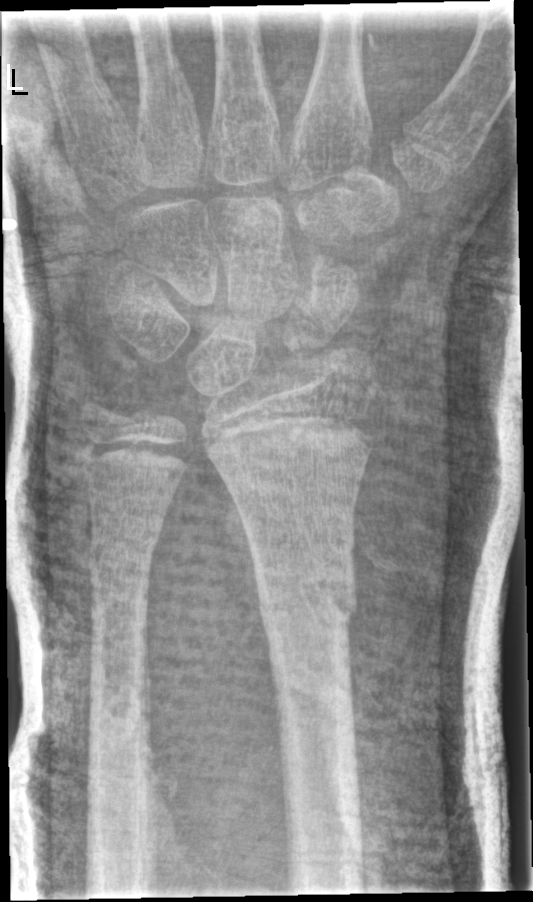 PA view, left wrist radiograph, follow-up, cast in situ:
* Bone fracture identified at (251, 566, 361, 631), (86, 523, 162, 586).
* Fracture classified AO/OTA 23r-M/3.1; 23u-M/2.1.